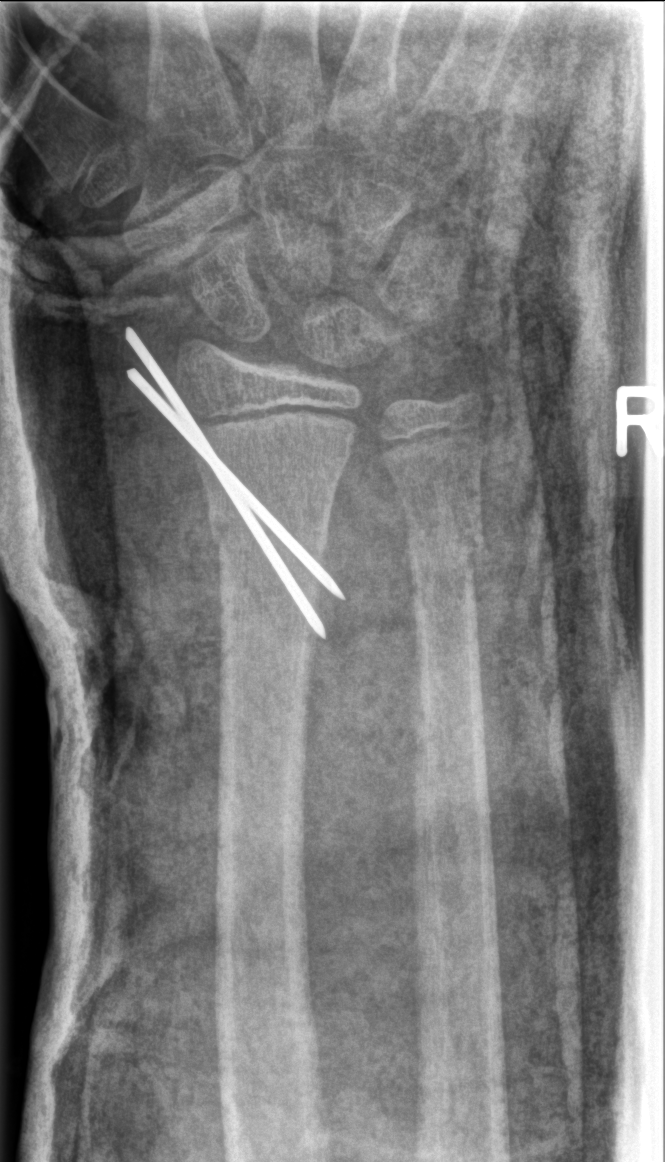

Right wrist pediatric wrist radiograph | PA/AP projection | in cast.
AO/OTA: 23-M/3.1
Fx: 2 @ <208,492>-<331,552>; <406,528>-<487,579>
metallic implant: 1 @ <122,325>-<348,639>